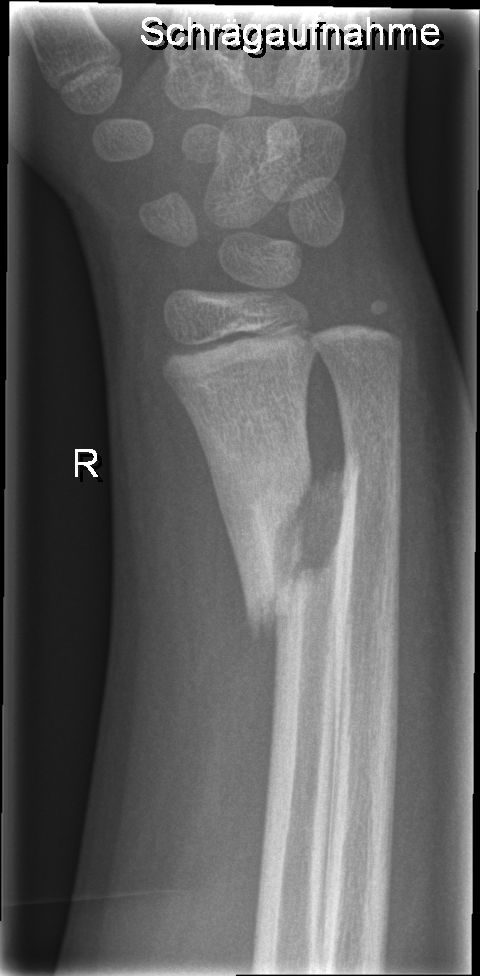 R pediatric wrist radiograph, oblique view, male, 8.9 yo —
AO/OTA classification: 23r-M/3.1; 23u-M/2.1. Bone fracture: 238,462,360,641.